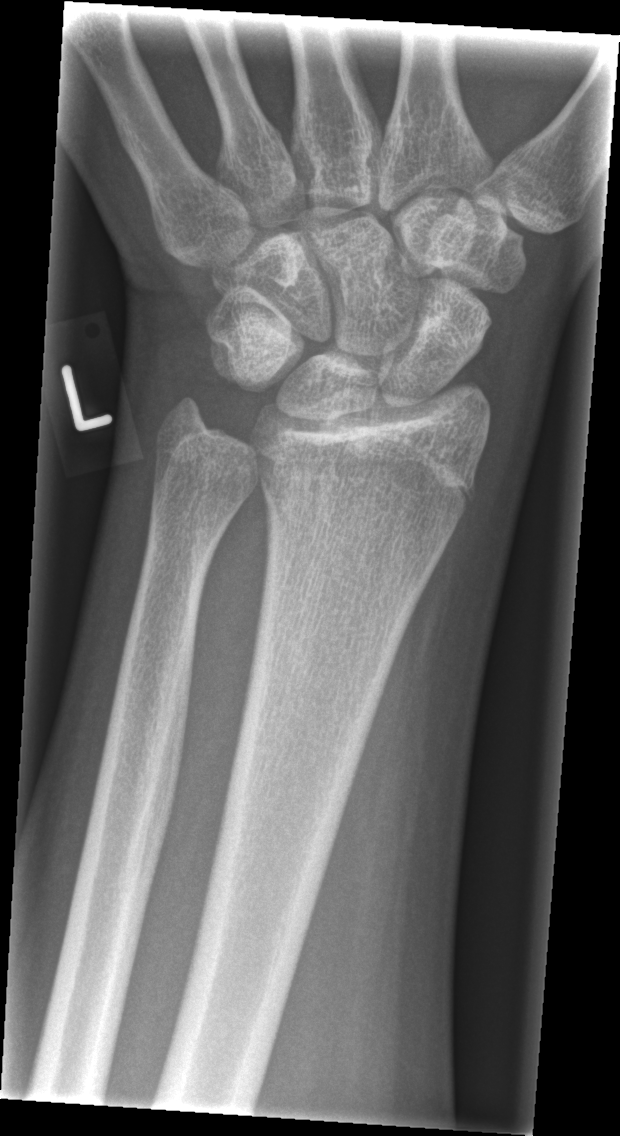 Left wrist radiograph, posteroanterior, 16.1y F, presentation radiograph, image width 89.3 mm —
• No fracture annotation.